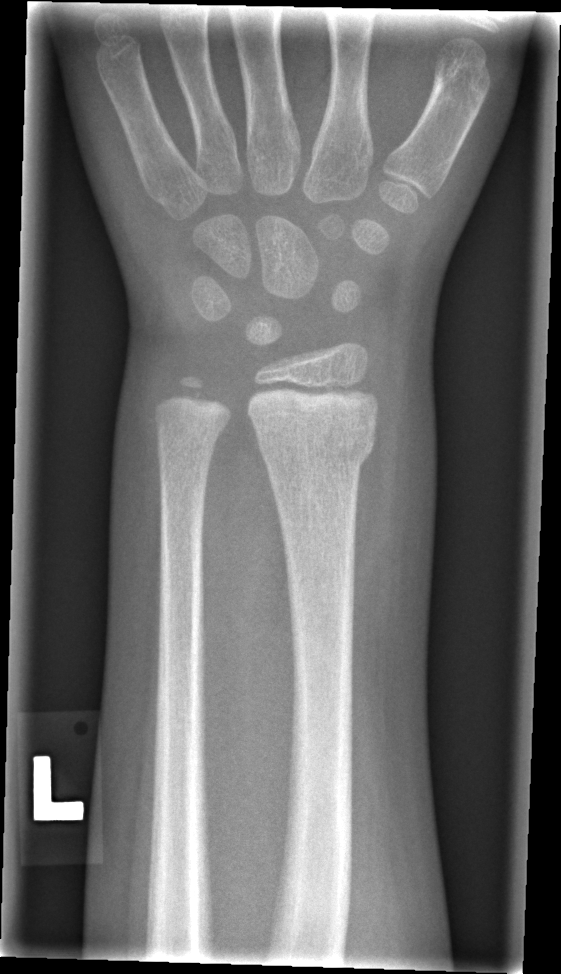 Posteroanterior projection; left wrist plain film; index exam —
Q: AO code?
A: AO code 23r-M/2.1
Q: Locate any fractures.
A: Fracture: [x1=249, y1=407, x2=379, y2=467]